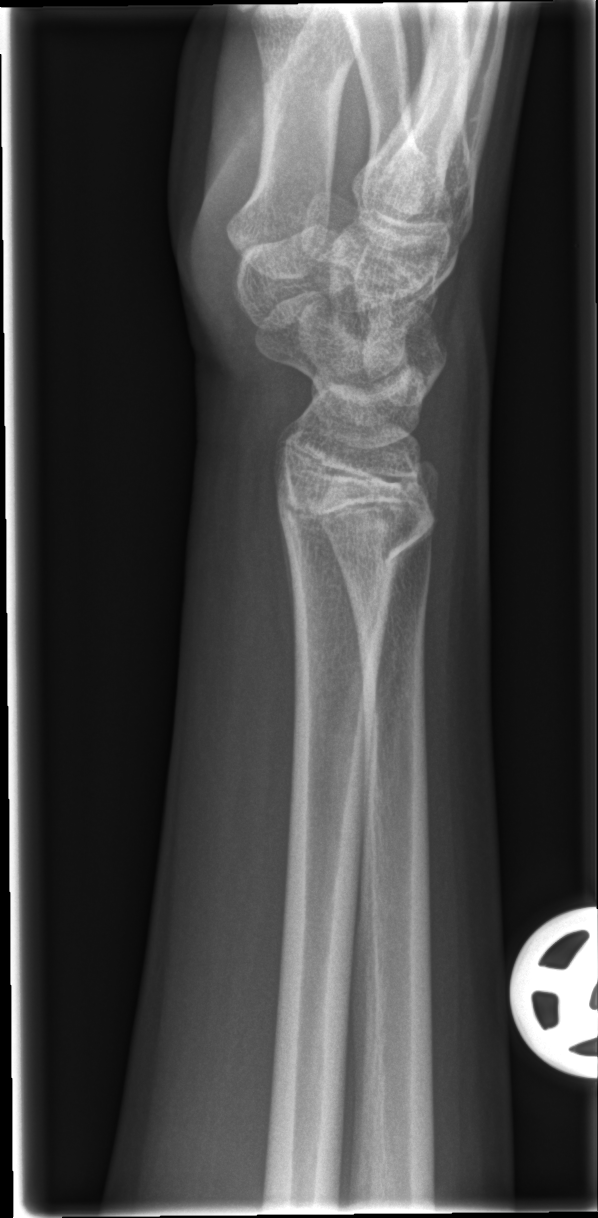 Lat projection, right plain radiograph of the wrist, subsequent exam
Findings: Fracture — [x1=273, y1=469, x2=438, y2=578].